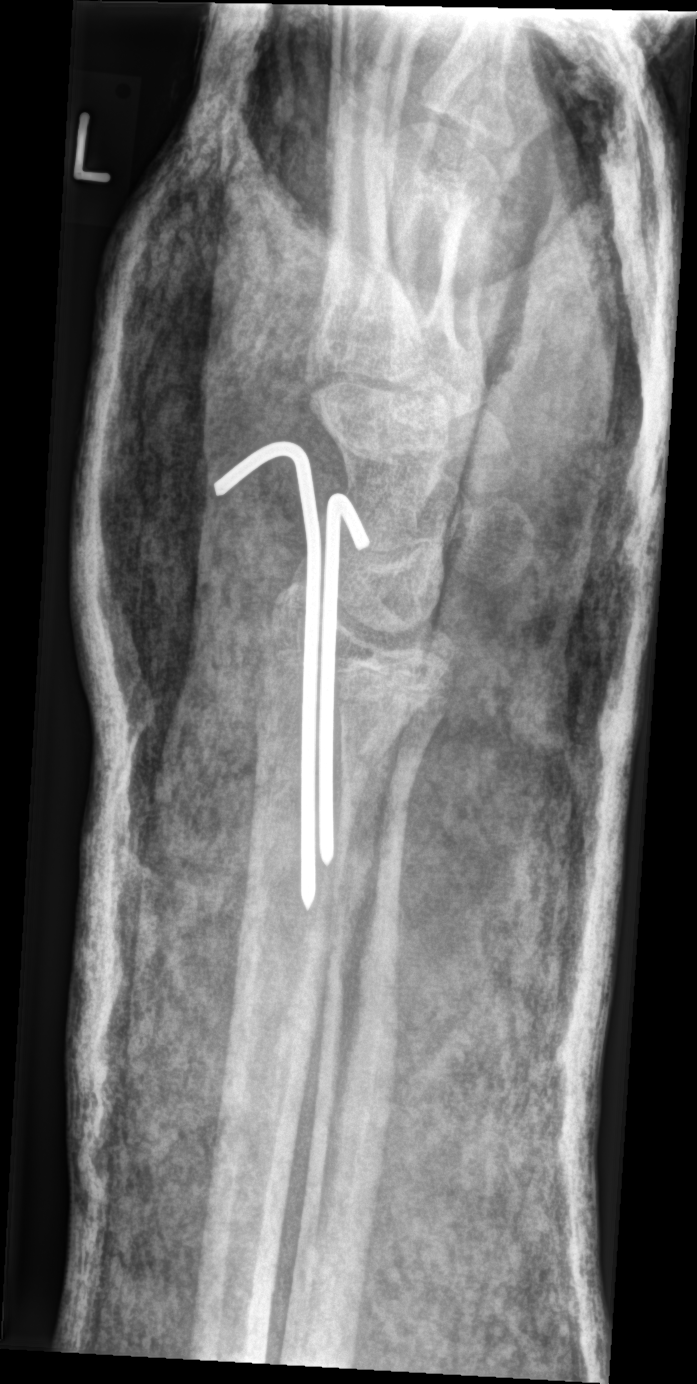

Lat view, left wrist plain film, image size 697x1384:
One Fx at bbox(250, 657, 441, 751). Metal identified at bbox(220, 442, 324, 905), bbox(324, 488, 370, 870).